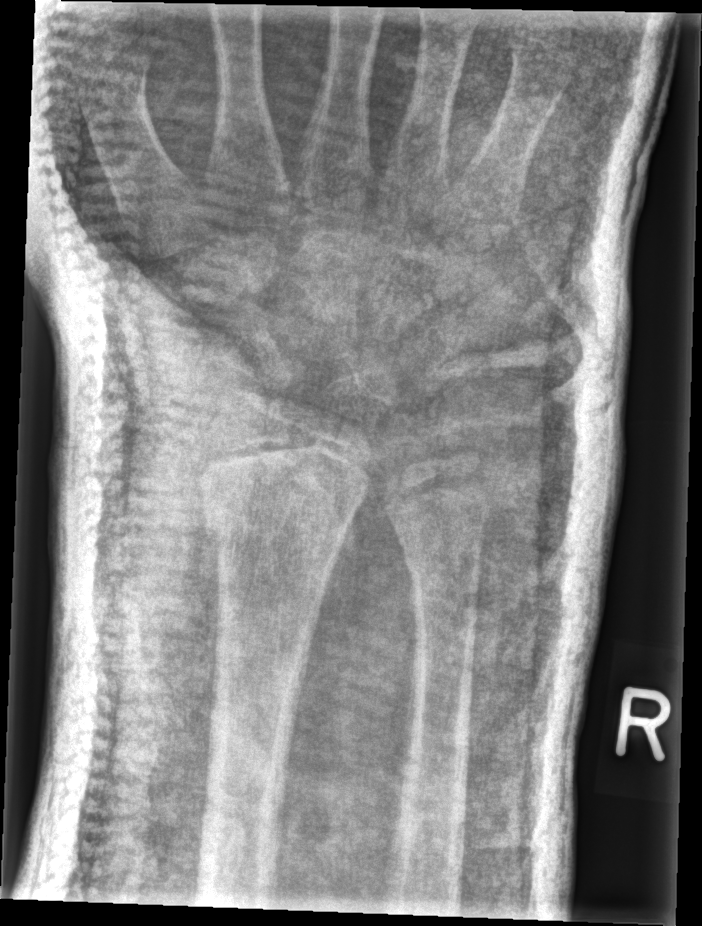
PA; R plain radiograph of the wrist; cast in situ —
Bone fracture identified at [x1=198, y1=486, x2=359, y2=579], [x1=399, y1=529, x2=488, y2=615].
AO/OTA classification: 23r-M/3.1; 23u-M/2.1.